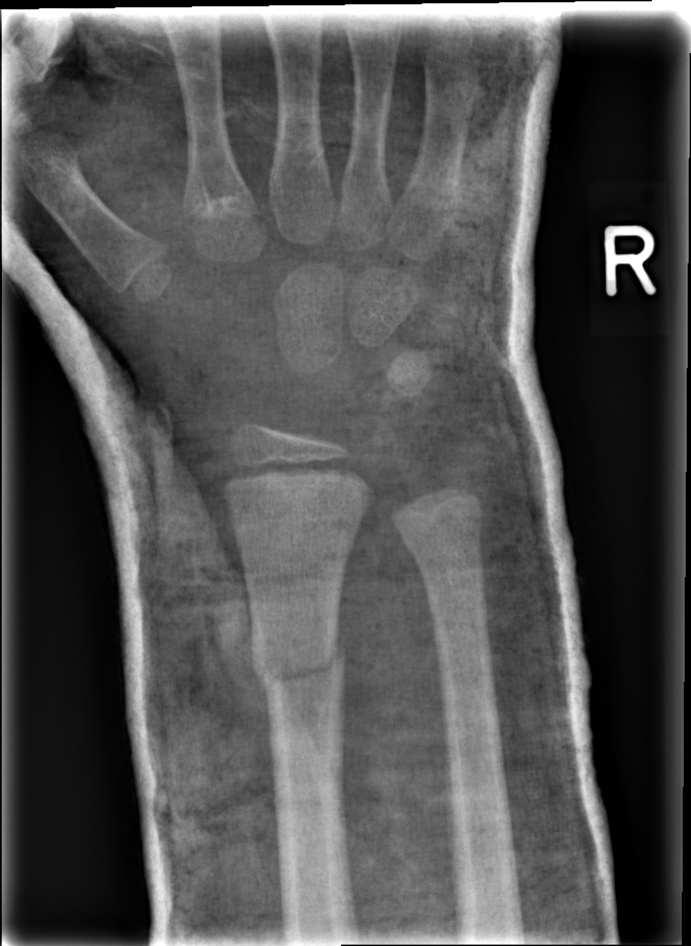

Rt plain radiograph of the wrist, PA view, imaged through cast.
One Fx at [244, 634, 351, 698].
Fracture classified AO/OTA 23r-M/3.1; 23u-M/2.1.